AP · right wrist X-ray · 9.7-year-old boy.

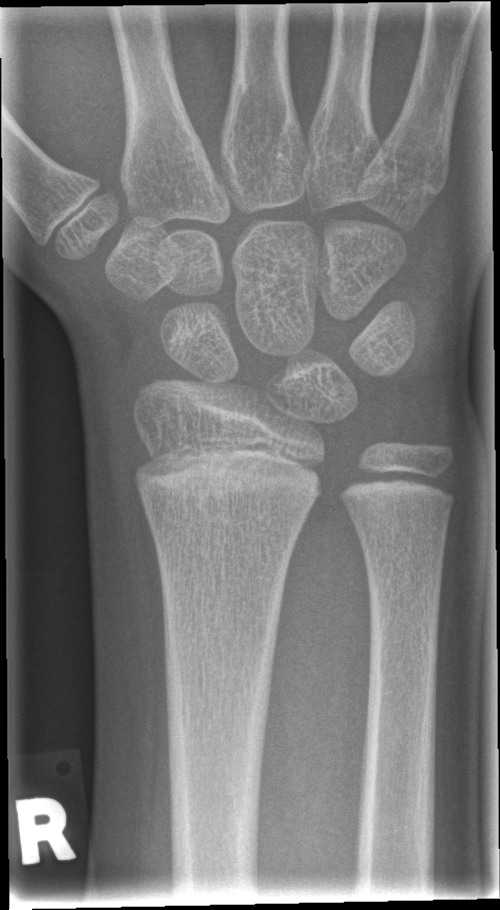

FINDINGS — No Fx annotated.